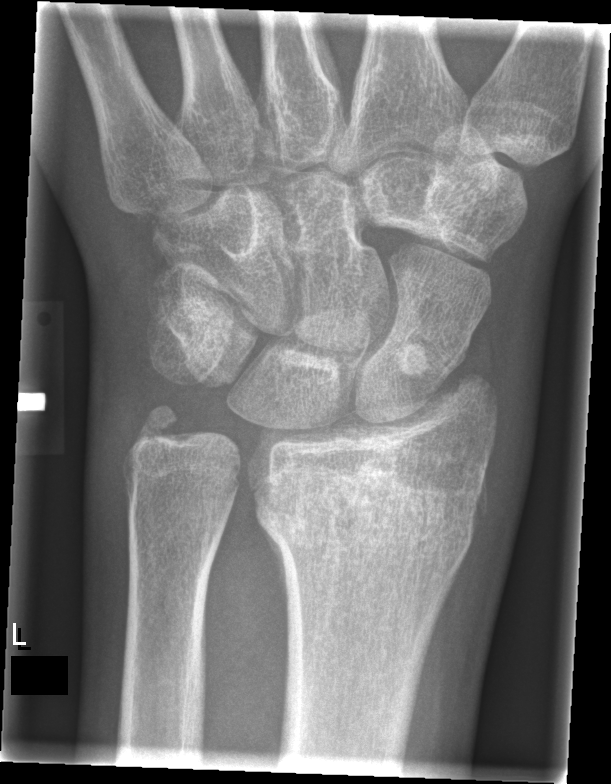
Left wrist XR; AP; image width 88.0 mm.
  ao: 23r-M/3.1; 23u-E/7
  fracture: <248,473>-<483,583>, <124,395>-<189,456>
  osteopenia: present